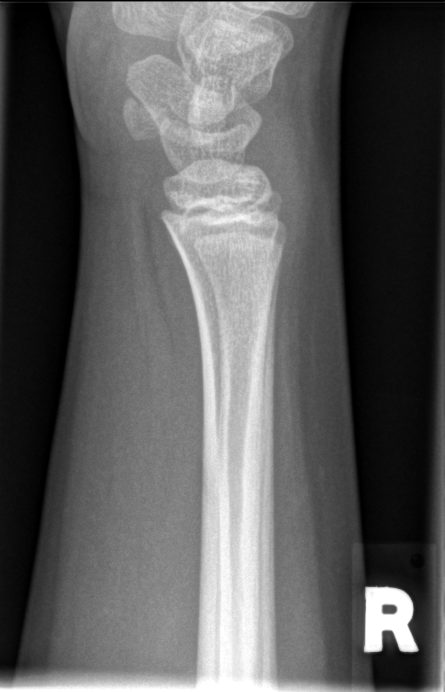

Right wrist XR · lat · 445x692.
No fracture bounding box.